Frontal projection · R plain radiograph of the wrist · 7.4y M · follow-up · 581 by 1198 pixels:
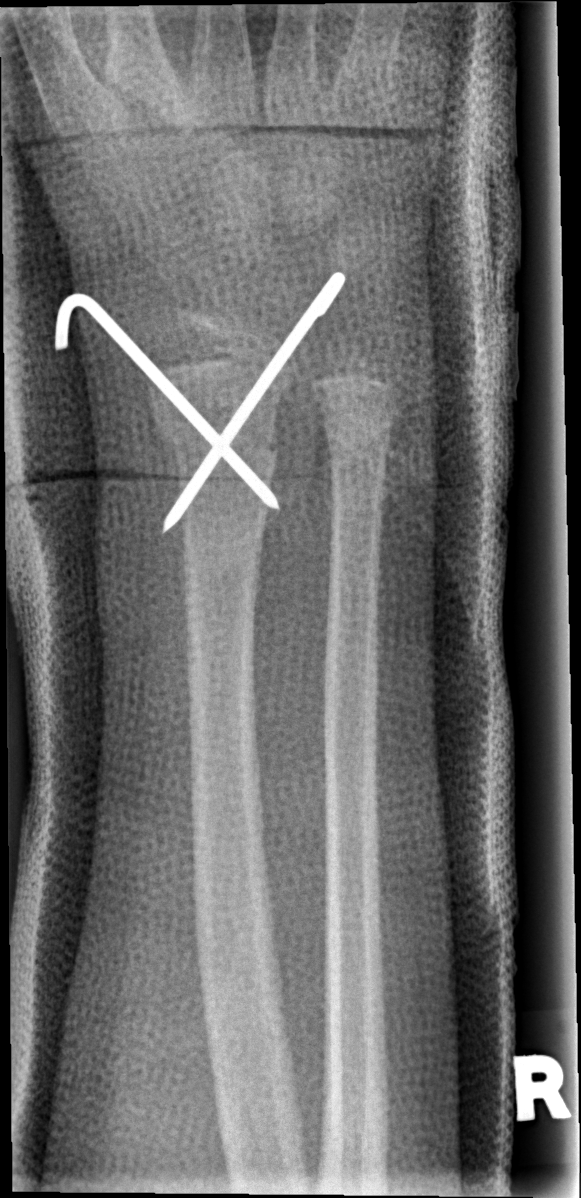
Q: Any fracture seen?
A: Fx identified at 148,411,287,474
Q: Any metal present?
A: One metal at 54,268,350,534
Q: AO code?
A: AO code 23r-M/3.1; 23u-M/2.1